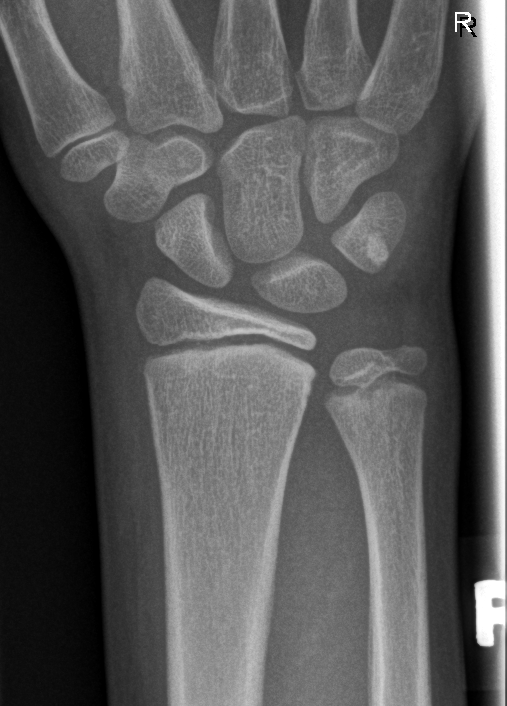
Posteroanterior view | right plain radiograph of the wrist | 12.4y M —
AO code 23r-E/2.1. Bone fracture — (left=134, top=329, right=320, bottom=384).